Lt wrist plain film · PA projection · follow-up study · imaged through cast · detector: Siemens · 124.7 mm image width —
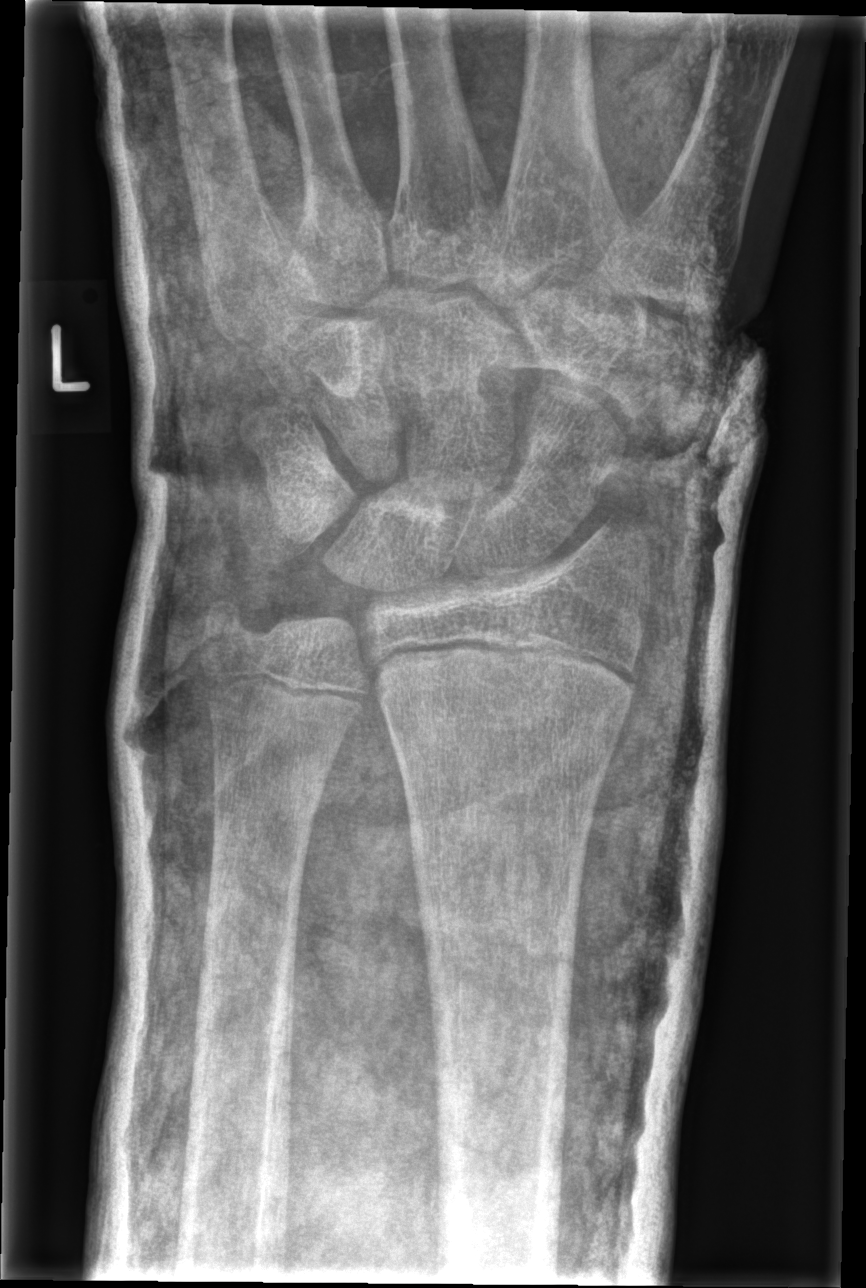 Bone fracture: 1 @ 364,624,641,729